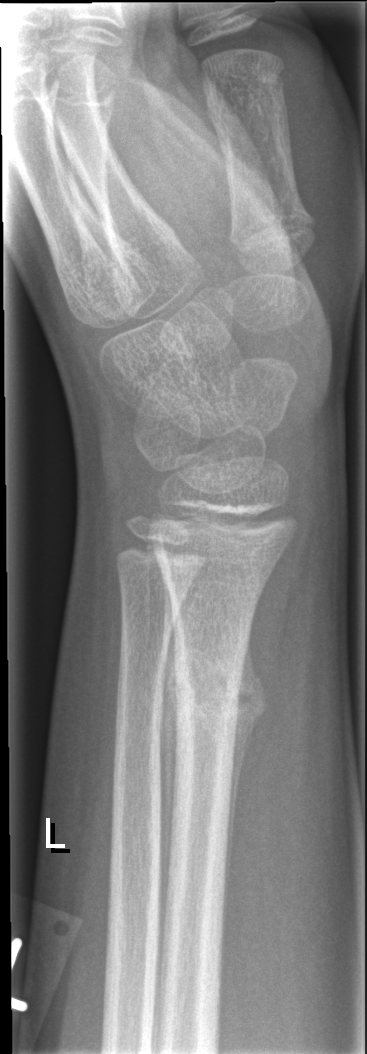 Lat · Lt wrist XR · pediatric patient (male, age 9.4) · follow-up:
FINDINGS: Periosteal new bone — [222, 621, 270, 958] [152, 573, 180, 953]. Bone fracture identified at [169, 648, 245, 723]. AO code 23r-M/2.1.